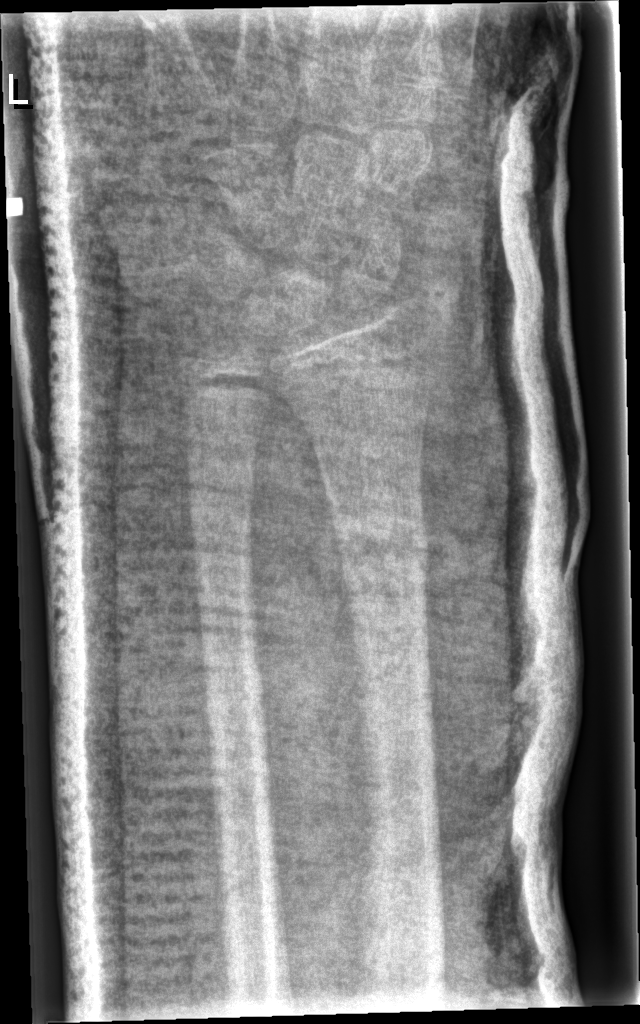

L pediatric wrist radiograph, frontal view, image width 92.2 mm
- AO/OTA classification: 23-M/3.1.
- Fx: 325 514 442 607 | 182 444 263 516.